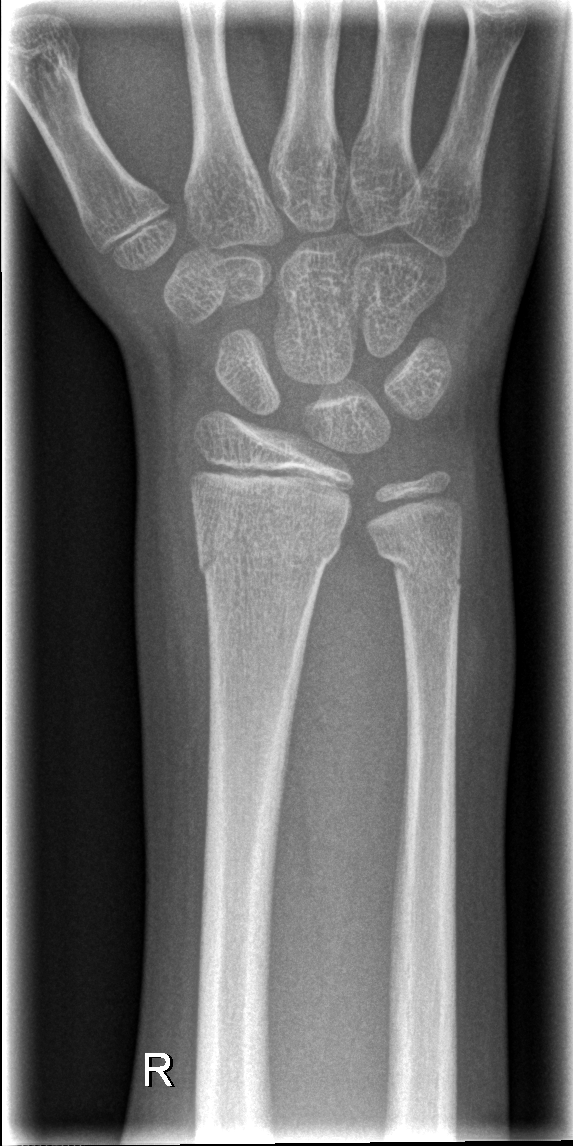 PA projection, right pediatric wrist radiograph, pediatric patient (male, age 10.8), initial study:
{
  "fracture": "2 @ [x1=193, y1=535, x2=341, y2=582]; [x1=375, y1=540, x2=463, y2=595]",
  "ao": "23-M/3.1",
  "softtissue": "[x1=453, y1=528, x2=522, y2=757]"
}